Frontal projection; right wrist X-ray; Siemens; 530 by 924 pixels.

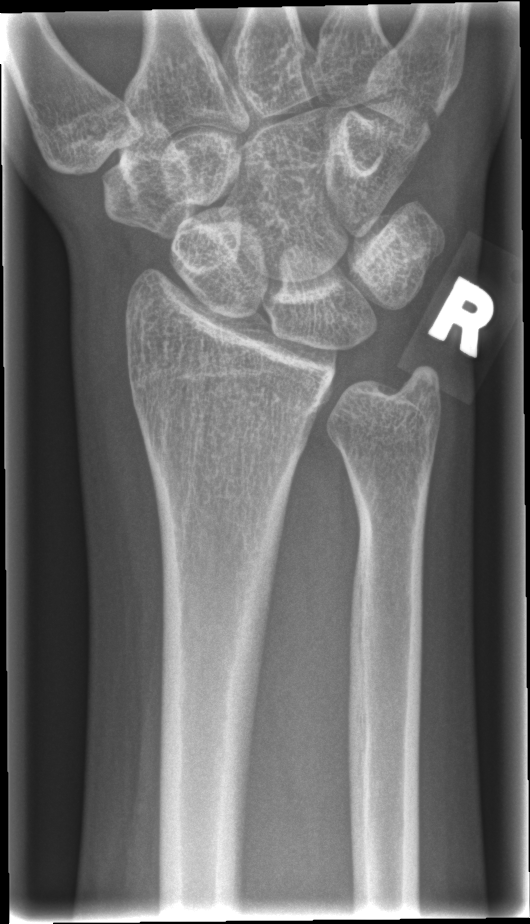 Fx: none labeled